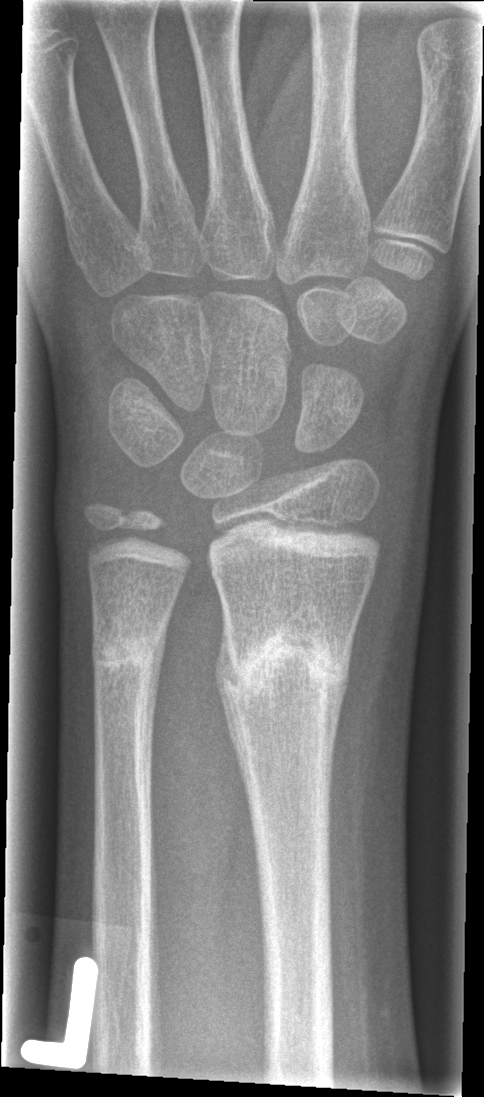

L pediatric wrist radiograph | AP | 10.1y M.
(boxes as x1,y1,x2,y2 (top-left / bottom-right, pixel units))
Osteopenia: present
AO classification: 23-M/3.1
Fracture: 2 @ [218, 599, 358, 723]; [92, 624, 162, 694]